Left wrist XR · lateral · index exam · 383x756 —

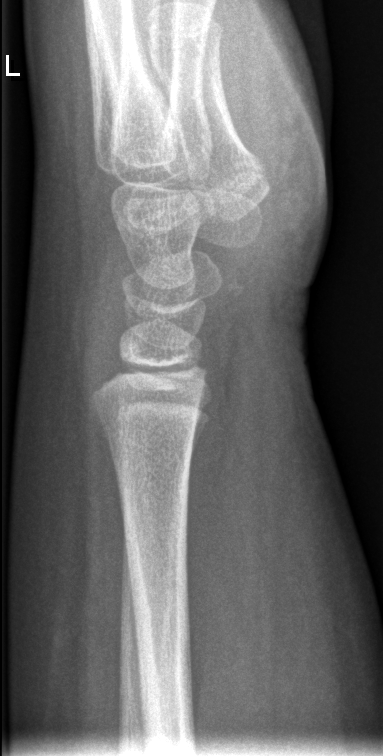
No fracture annotation.